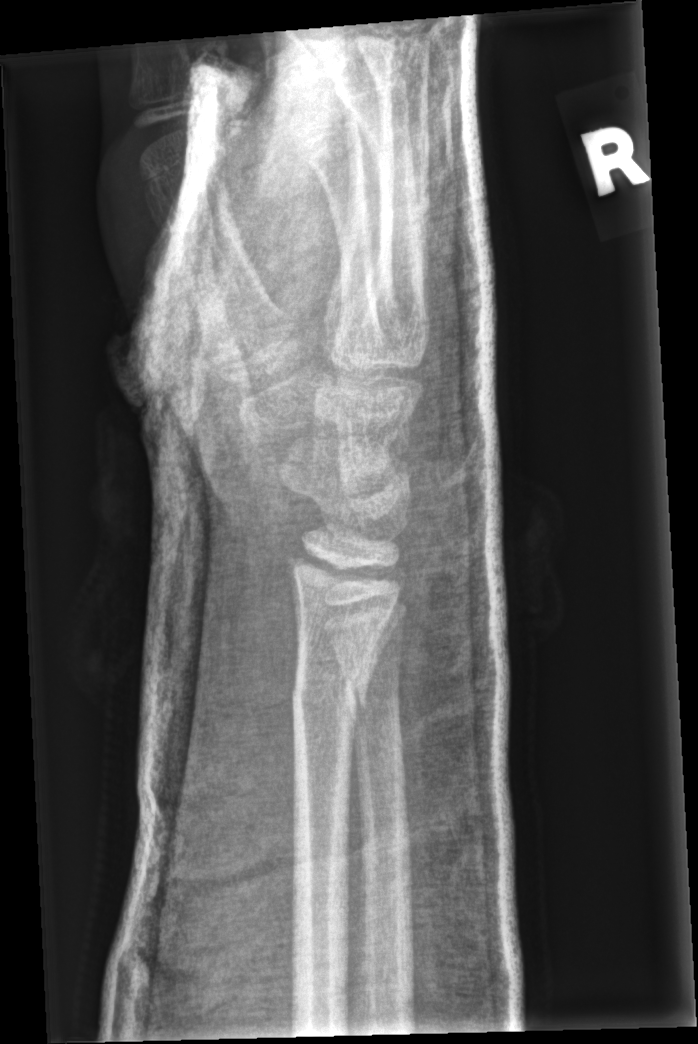

Lateral; R pediatric wrist radiograph; image width 100.5 mm —
(boxes as x1,y1,x2,y2 (top-left / bottom-right, pixel units))
Q: Fracture present?
A: Fracture — <289,667>-<371,724>